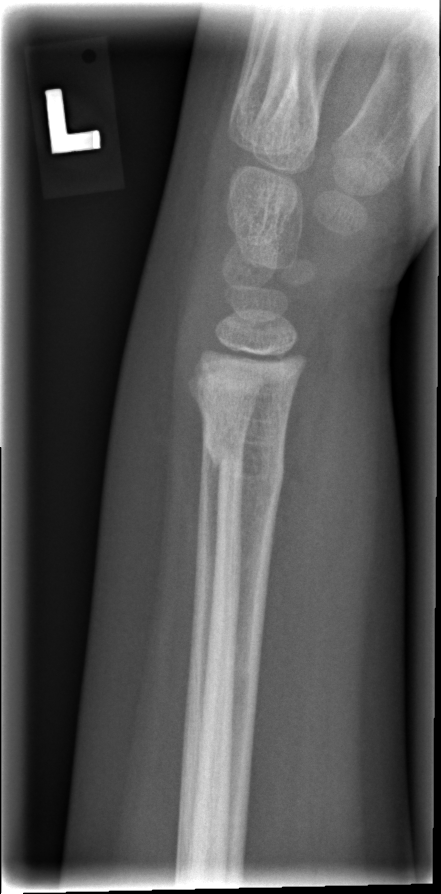
Lat · L pediatric wrist radiograph · 5-year-old female.
Bounding boxes in image-pixel xyxy.
One bone fracture at [x1=200, y1=435, x2=287, y2=488].
AO/OTA classification: 23-M/2.1.